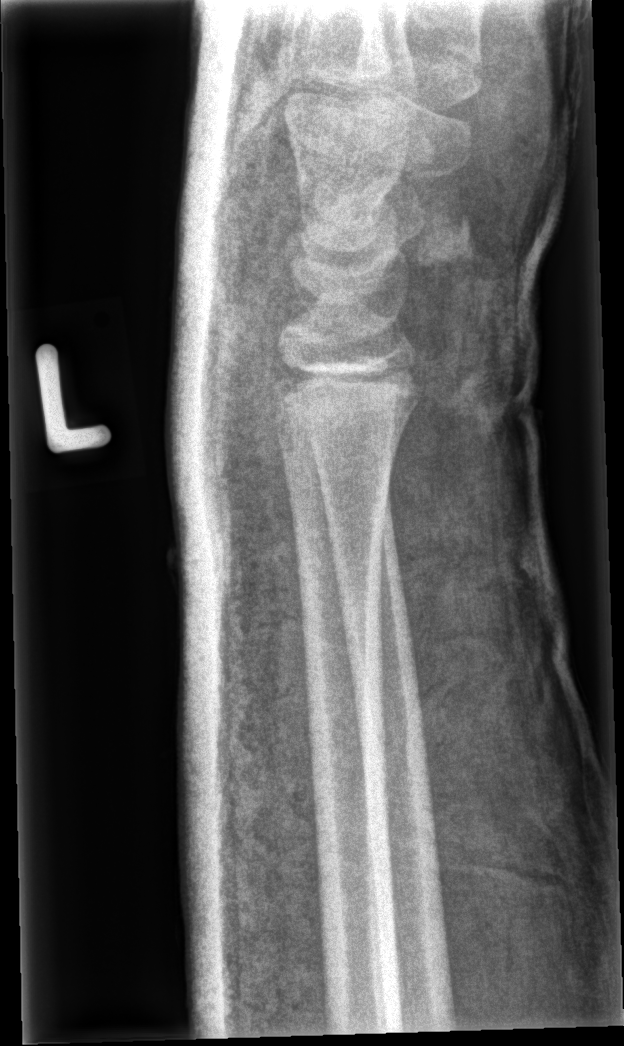

Lat projection, left plain radiograph of the wrist, pediatric patient (boy, age 11.4), cast in situ:
AO code = 23r-E/1
Fx = present but not clearly seen in this view